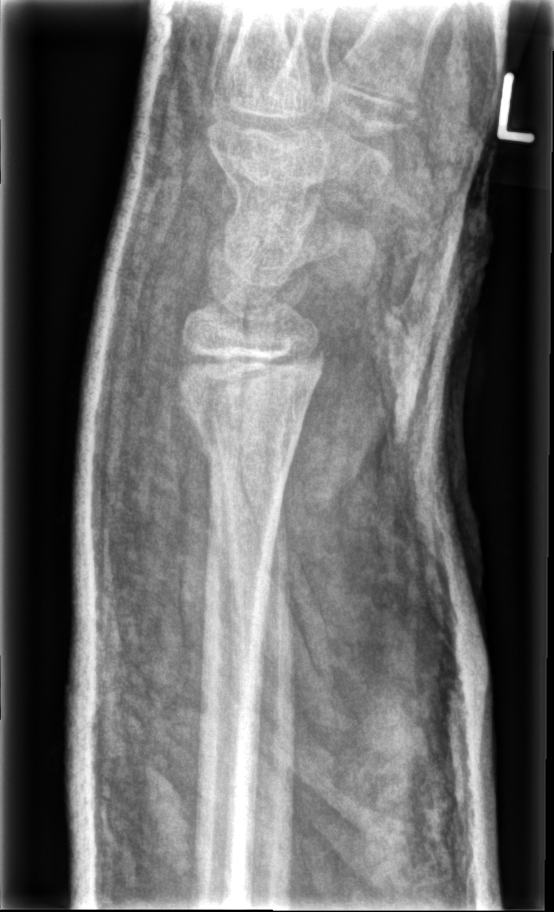
Left wrist radiograph, lateral view, 9.9-year-old female, imaged through cast, Siemens —
Fracture — (170, 339, 326, 462). AO/OTA classification: 23r-E/2.1, 23u-E/7.